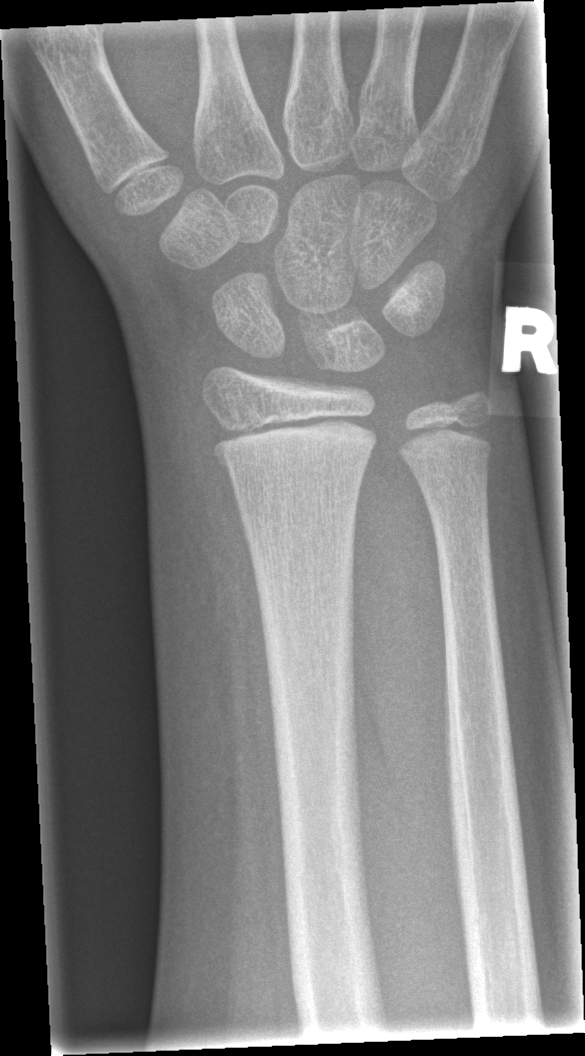

Rt wrist X-ray | AP | age 9.8 y, boy | presentation radiograph:
FINDINGS — (bounding boxes in image-pixel xyxy) Fracture identified at (left=211, top=410, right=380, bottom=471). AO code 23r-E/2.1.